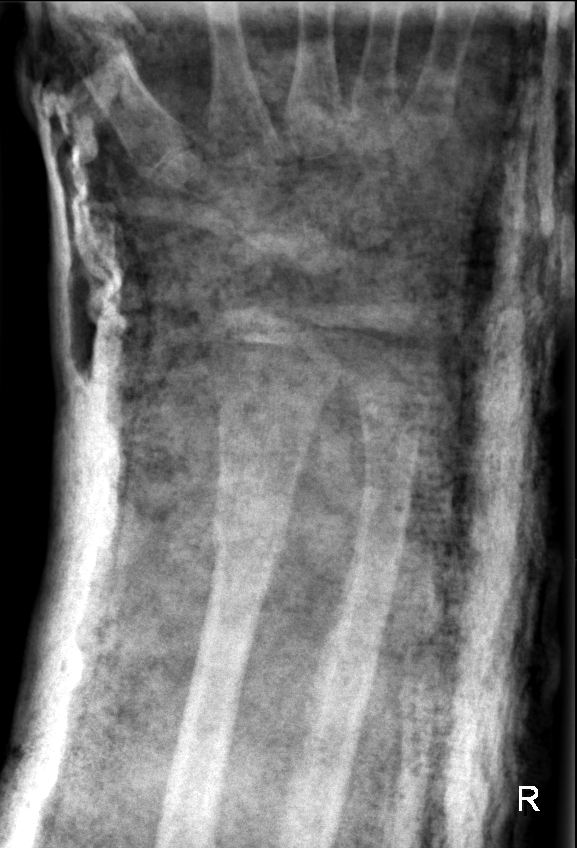
Right wrist X-ray | posteroanterior view | 6.3y F | image size 577x848.
Fx: 2 @ 206 505 296 574
  354 469 416 536